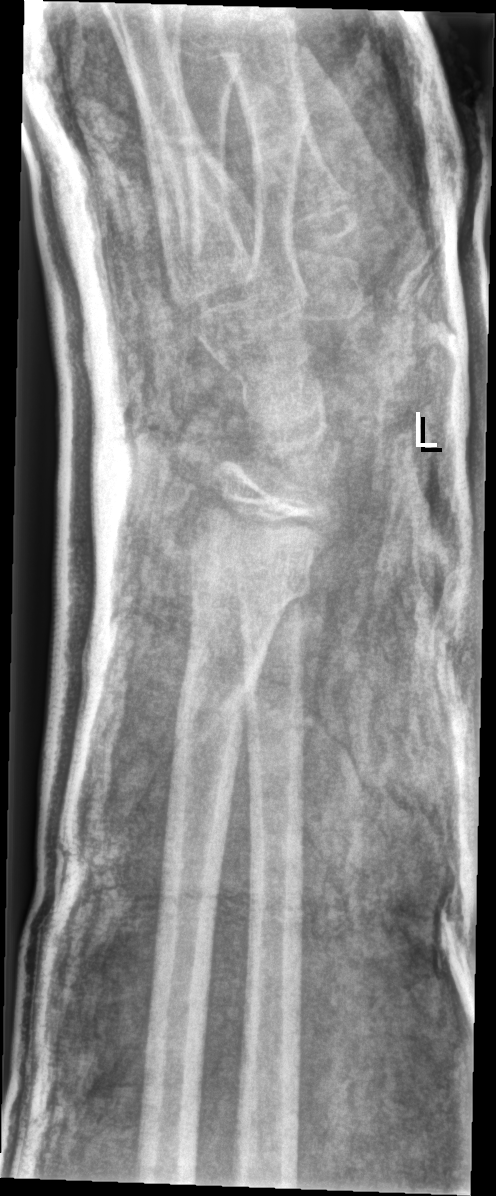
Left wrist pediatric wrist radiograph, lat, follow-up, imaged through cast, image 71.4 mm wide.
FINDINGS — Bone fractures — <167,660>-<276,757>, <235,555>-<332,622>.